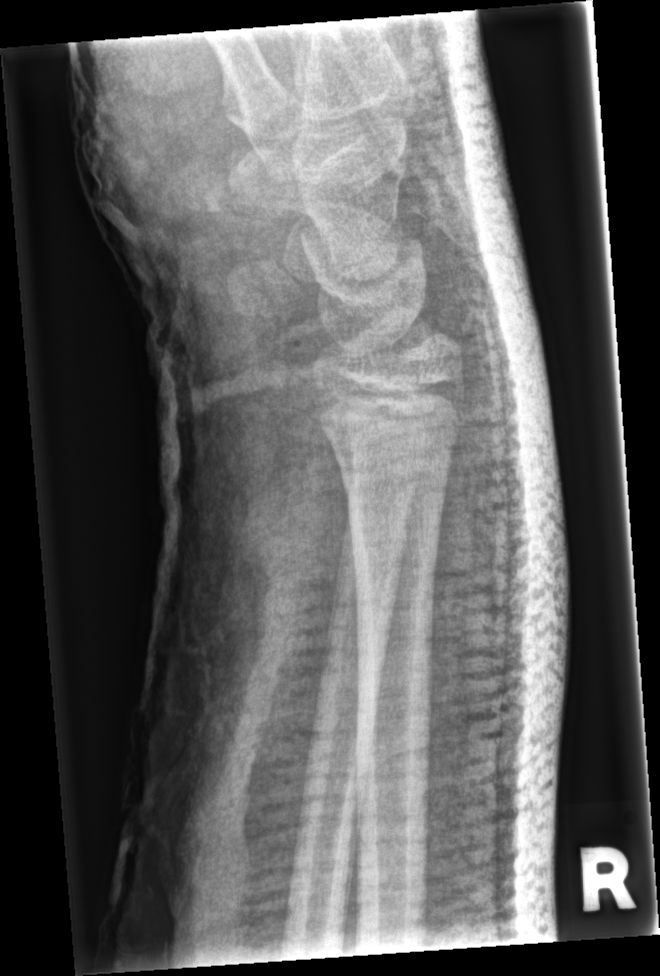
Lateral; right wrist X-ray; follow-up study —
AO/OTA = 23r-E/1; 23u-E/7
Bone fracture = present but not clearly seen in this view